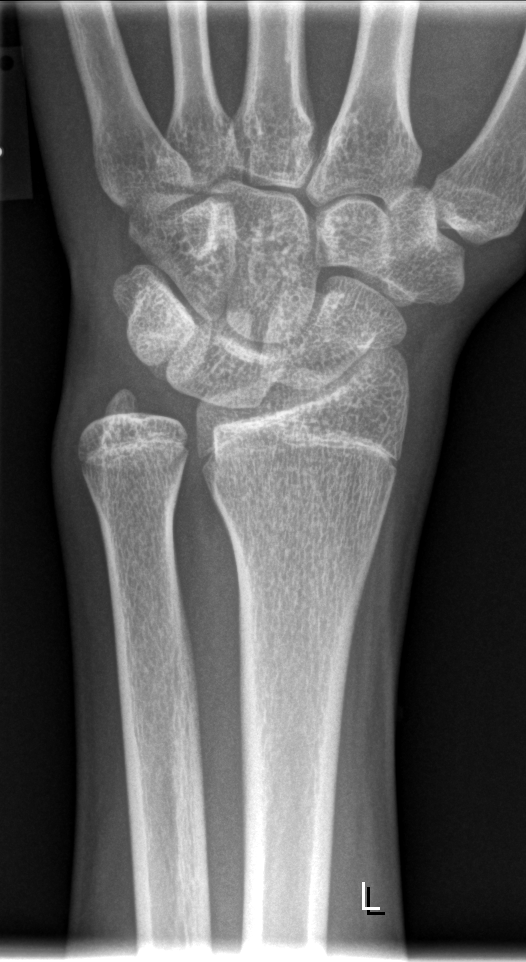

AP view · left wrist XR · 16.9y F · detector: Siemens:
Fracture: none labeled.